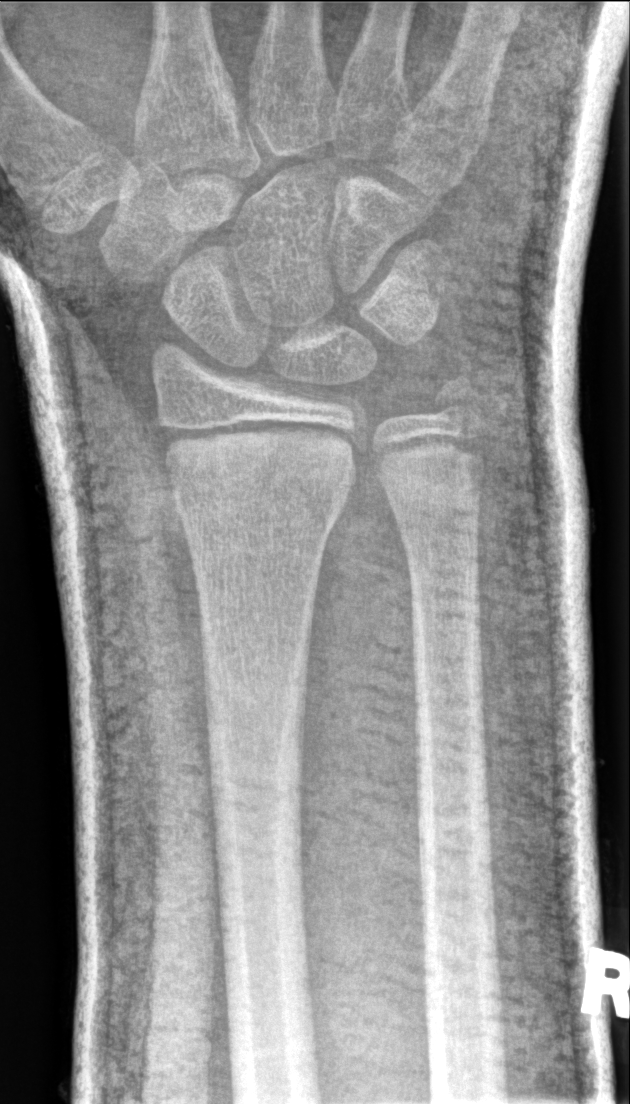 R wrist plain film | frontal | cast in situ:
Findings: Bone fractures — (154, 421, 367, 526), (416, 366, 486, 432). AO code 23r-E/2.1; 23u-E/7.